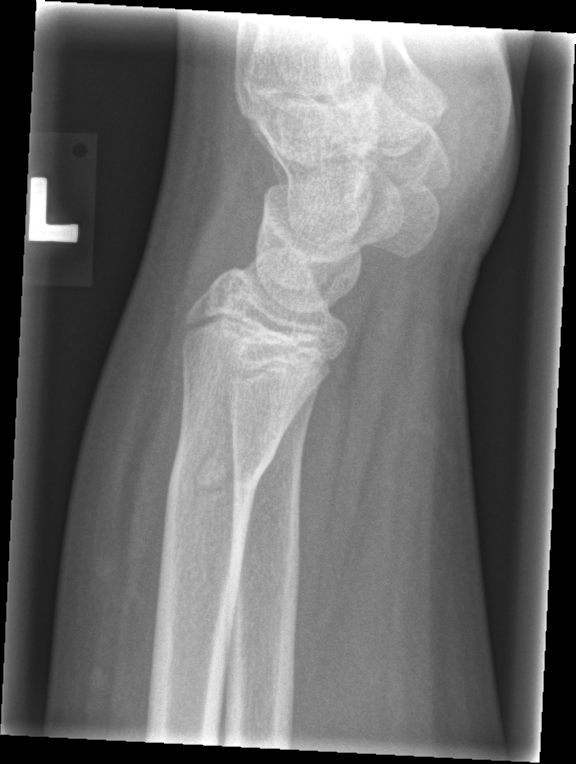 Lateral projection · left wrist radiograph · pediatric patient (female, age 12.4).
Fx identified at (left=159, top=434, right=282, bottom=514).
AO code 23r-M/2.1.
Soft-tissue swelling — (left=53, top=262, right=176, bottom=647).